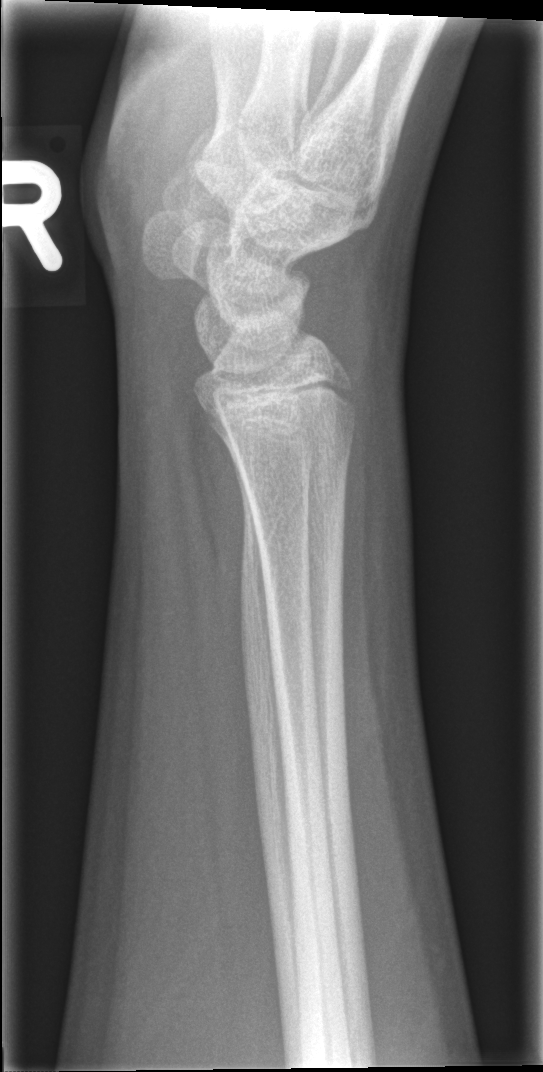
Lateral projection; right wrist XR; girl, 12.2 yo:
  fracture: none labeled